Left pediatric wrist radiograph, PA/AP, presentation radiograph, 434 x 820 px 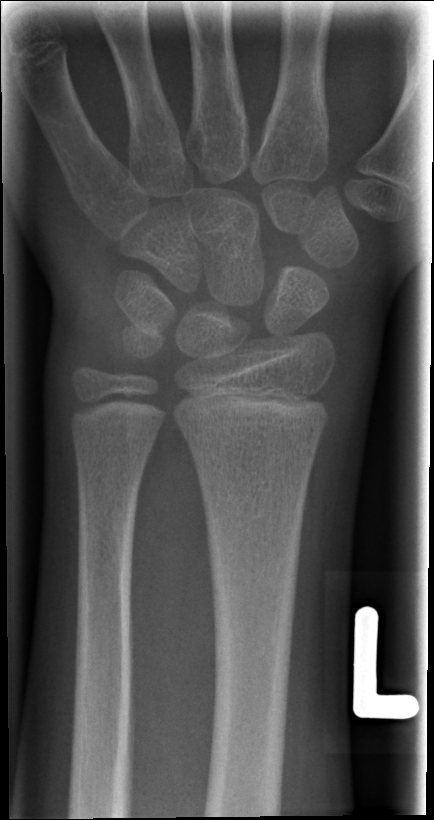
No fracture bounding box.